Lateral | R wrist radiograph | boy, 16.5 yo | subsequent exam | in cast.
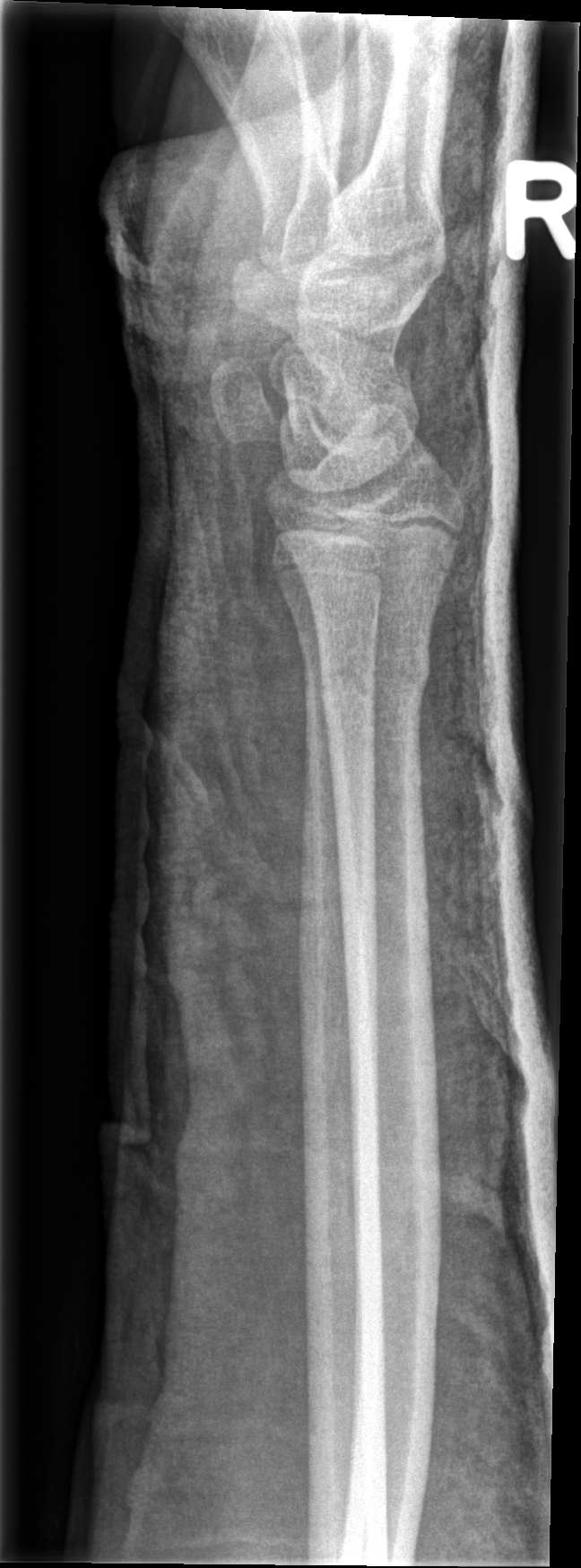
  # bounding boxes in image-pixel xyxy
  fracture: bbox(297, 628, 435, 708)